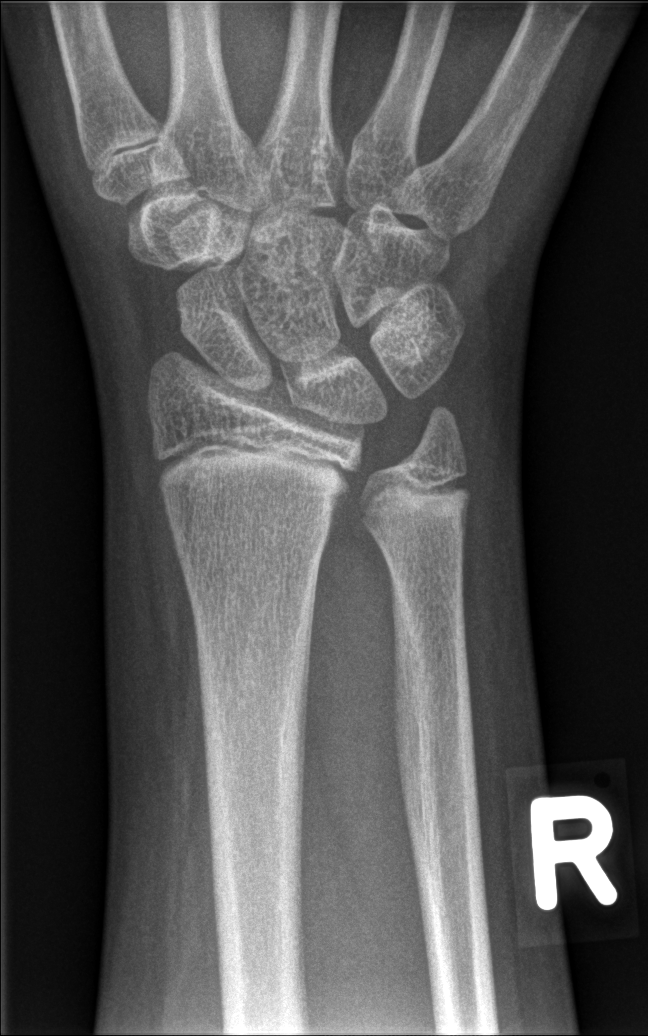
R pediatric wrist radiograph, PA, boy, 13.7 yo, 648x1036 —
{"ao": "23r-M/2.1", "fracture": "present but not clearly seen in this view"}